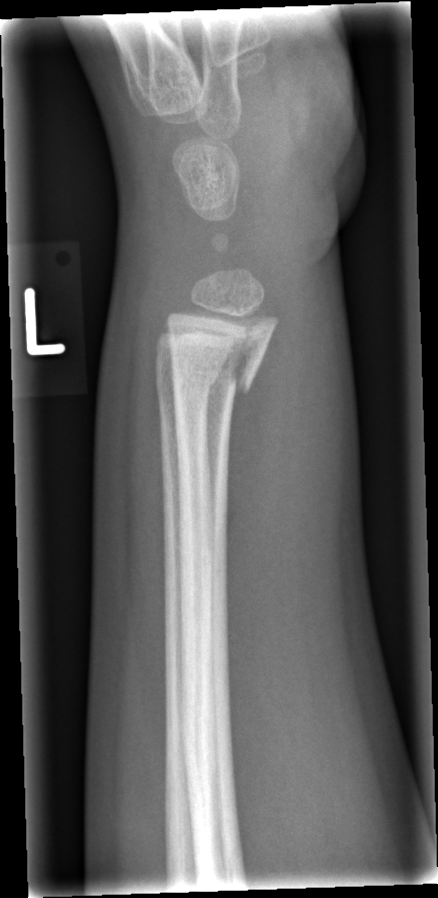
Lat, left plain radiograph of the wrist, 3.3y M:
FINDINGS — Fractures — [168, 315, 279, 406], [155, 358, 223, 411]. Fracture classified AO/OTA 23r-M/3.1; 23u-M/2.1.